PA view; Lt wrist XR; follow-up —

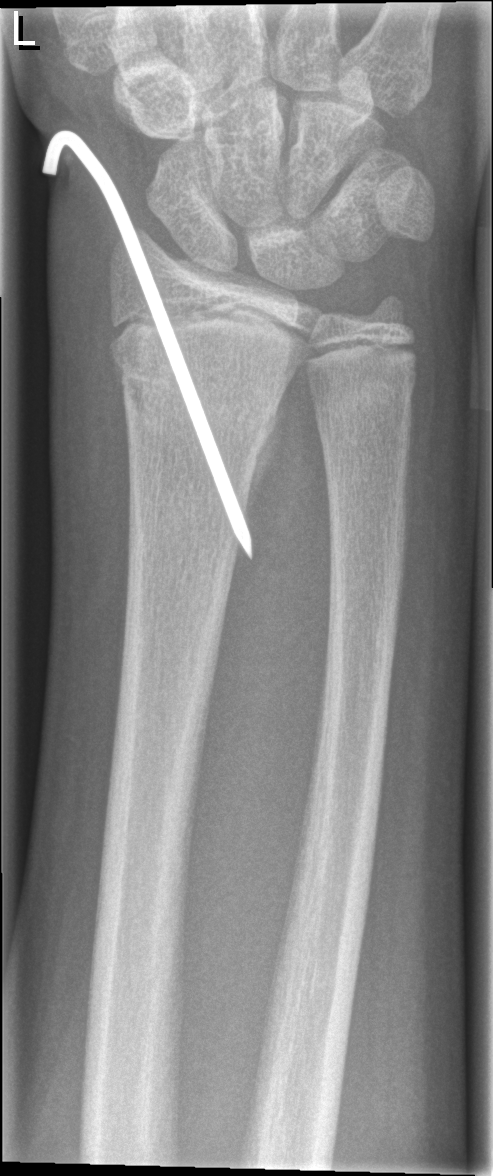
Bounding boxes in image-pixel xyxy.
Fracture identified at [x1=111, y1=352, x2=282, y2=439], [x1=309, y1=372, x2=417, y2=432].
Metallic hardware identified at [x1=44, y1=133, x2=250, y2=550].
Periosteal new bone — [x1=244, y1=383, x2=289, y2=517].